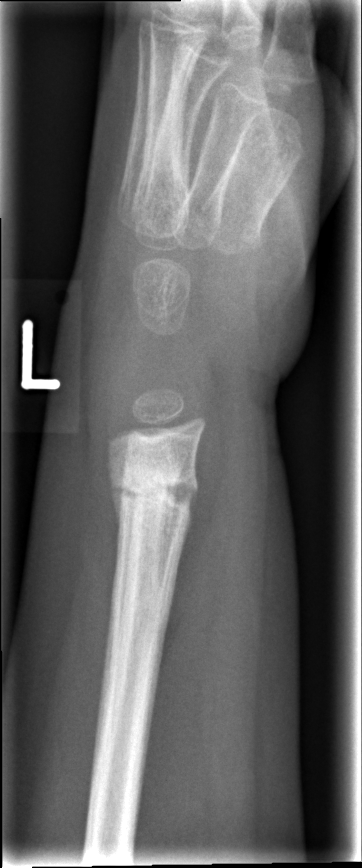

Lat projection · L wrist plain film:
Bounding boxes in image-pixel xyxy. Reduced bone mineral density. Fracture classified AO/OTA 23-M/3.1. Fx — bbox(104, 454, 203, 534).